Posteroanterior | left wrist plain radiograph of the wrist | 4.9y M | initial study | image 85.5 mm wide — 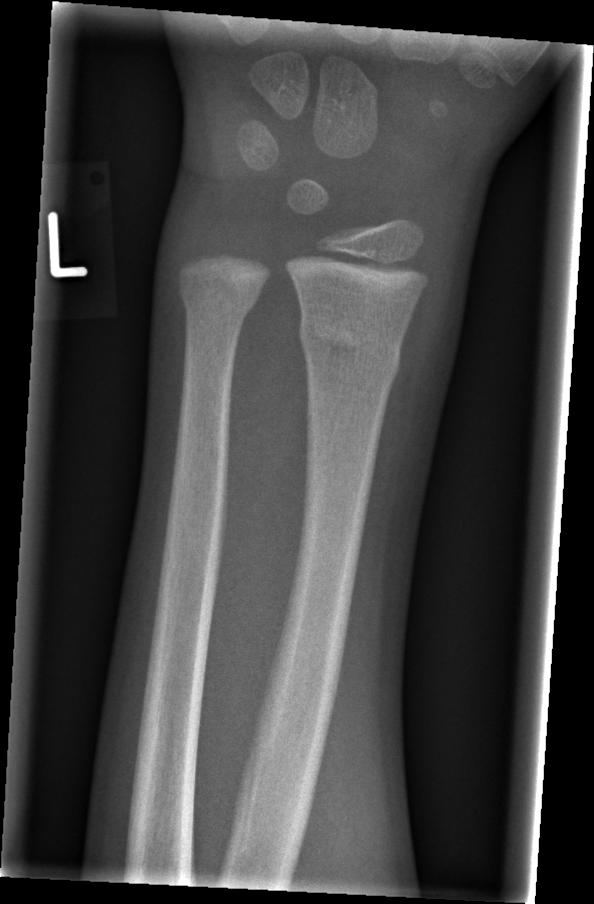 Coordinates are [x1, y1, x2, y2] in image pixels.
AO code 23-M/2.1.
Two Fx at 296,312,404,385
  174,272,266,328.